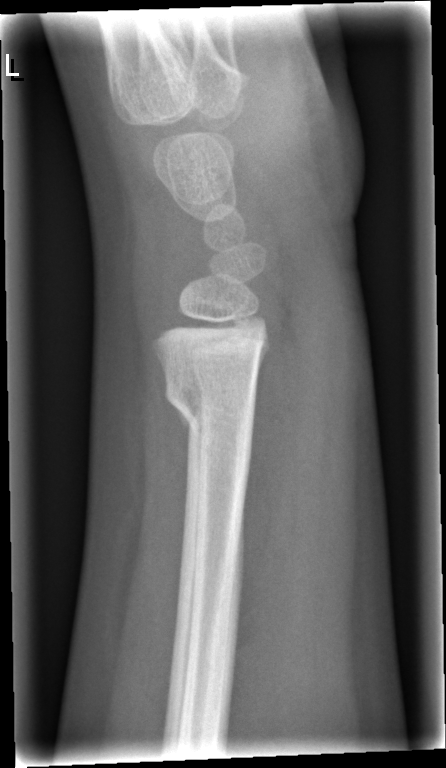
Lateral view | Lt wrist radiograph | 5-year-old boy | 446x768.
FINDINGS: (boxes as x1,y1,x2,y2 (top-left / bottom-right, pixel units)) Pronator sign — (235, 313, 306, 617). Fx identified at (162, 368, 260, 441).